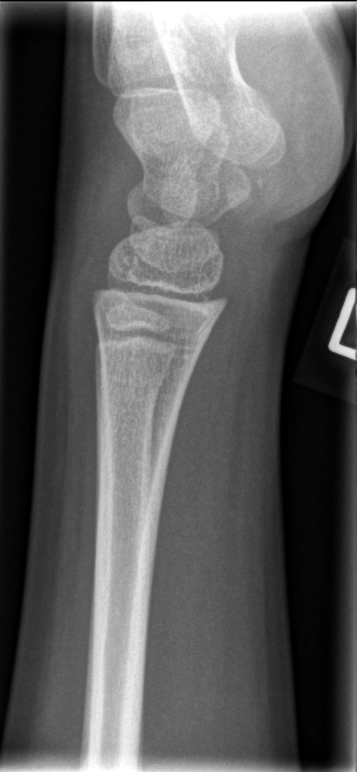
Left wrist XR · lat view · 10.3-year-old boy · index exam · image size 357x772.
bone fracture: none labeled